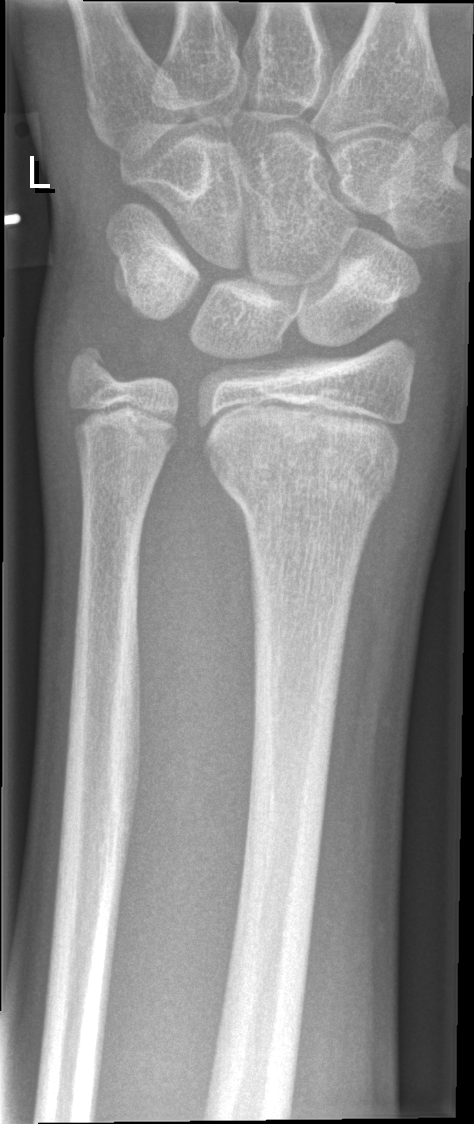
Frontal · left plain radiograph of the wrist
FINDINGS: Two bone fractures at 204 424 404 515; 61 335 127 392. AO code 23r-E/2.1; 23u-E/7.